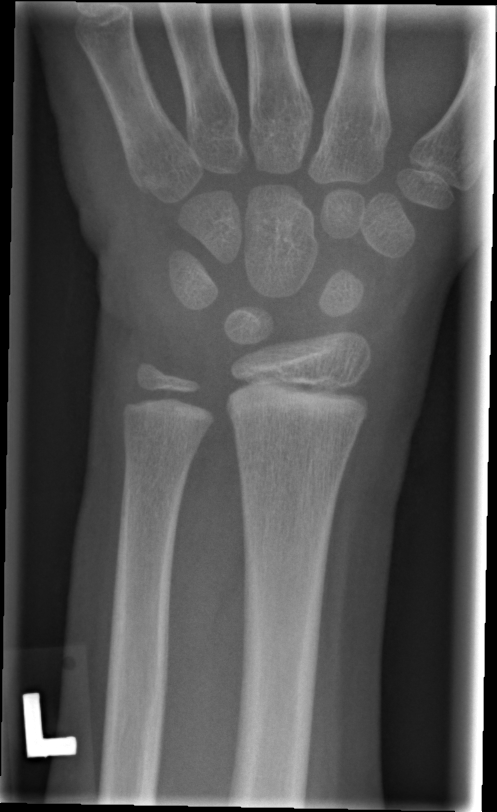 PA view · left wrist plain film · Siemens.
Fx: none.